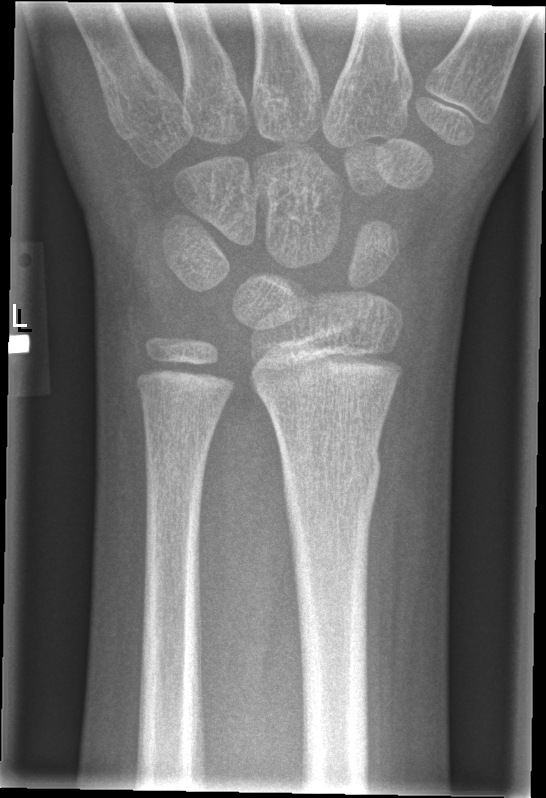
PA projection | L plain radiograph of the wrist | 9.6y M | detector: Siemens | image 78.6 mm wide —
Fracture classified AO/OTA 23r-M/2.1. One bone fracture at 280,441,382,514.